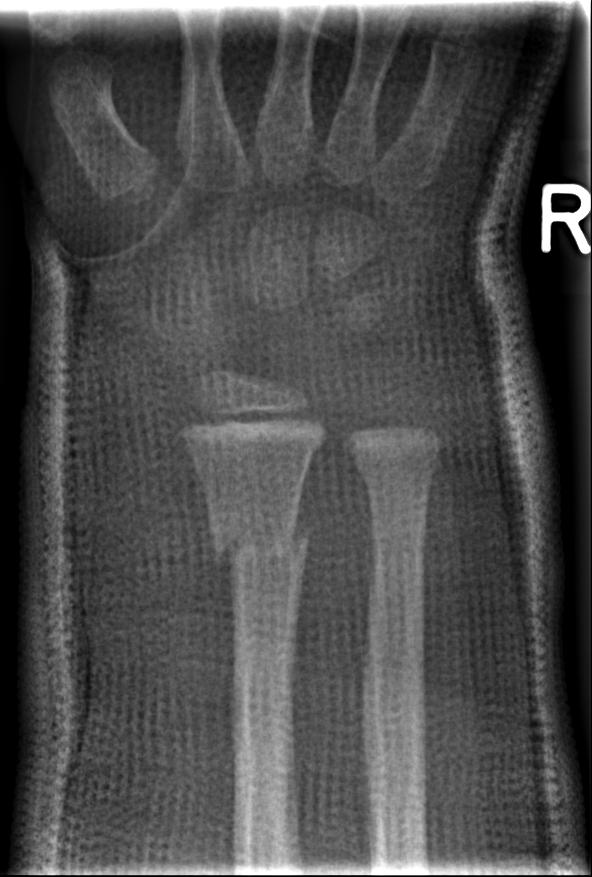

Right pediatric wrist radiograph | posteroanterior projection | 4.3-year-old male | subsequent exam | cast present:
(pixel coordinates, top-left origin, xyxy)
Fx: <206,508>-<313,573>